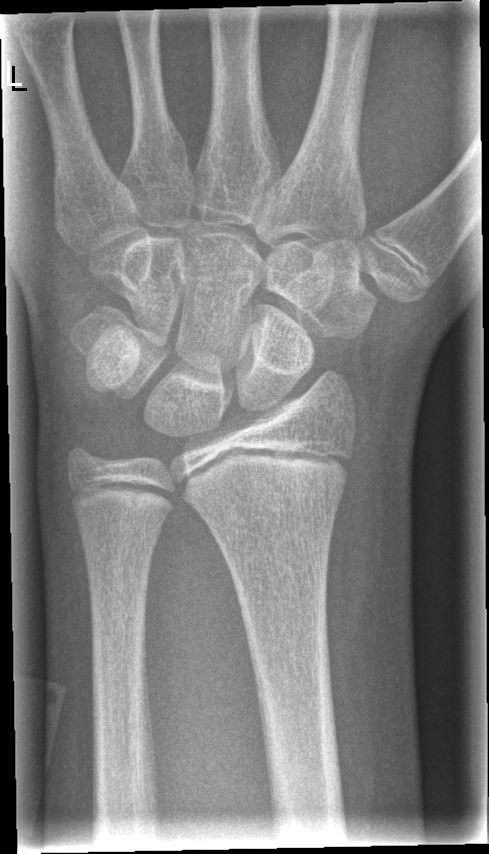 Left wrist XR; posteroanterior; pediatric patient (female, age 11.8); index exam; acquired on Siemens —
- Fracture: present but not clearly seen in this view.
- AO code 23r-M/2.1.